Lt plain radiograph of the wrist · PA · boy, 16 yo · 721 by 968 pixels
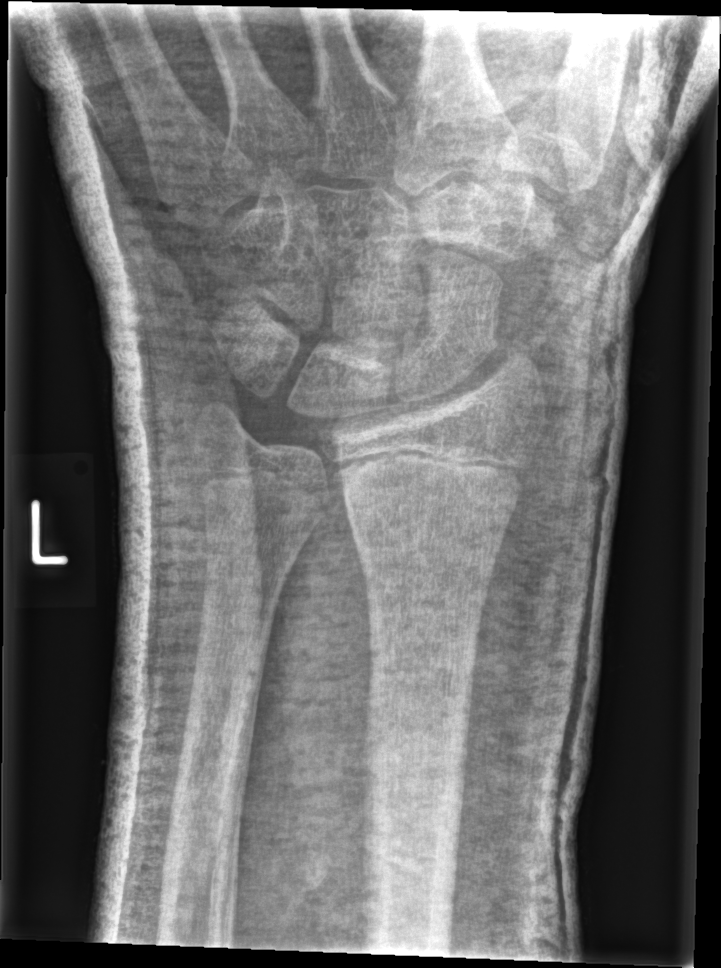 No fracture annotation.